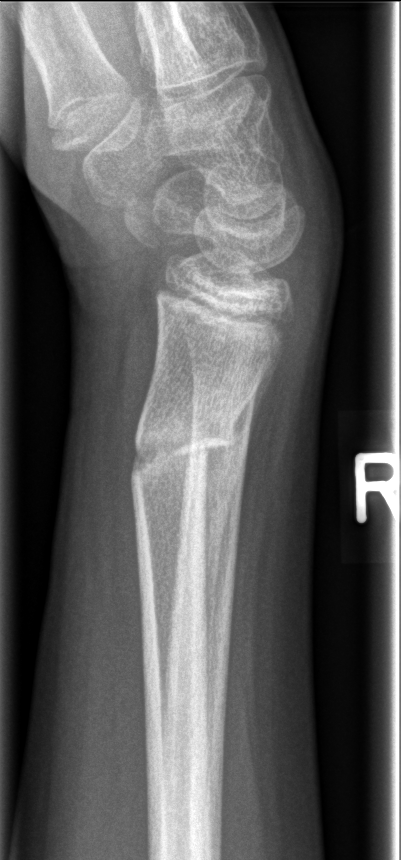

Lateral view | right plain radiograph of the wrist | 11.2-year-old girl | follow-up study —
Reduced bone mineral density.
Fracture identified at <125,422>-<240,483>.
Fracture classified AO/OTA 23r-M/3.1; 23u-E/7.